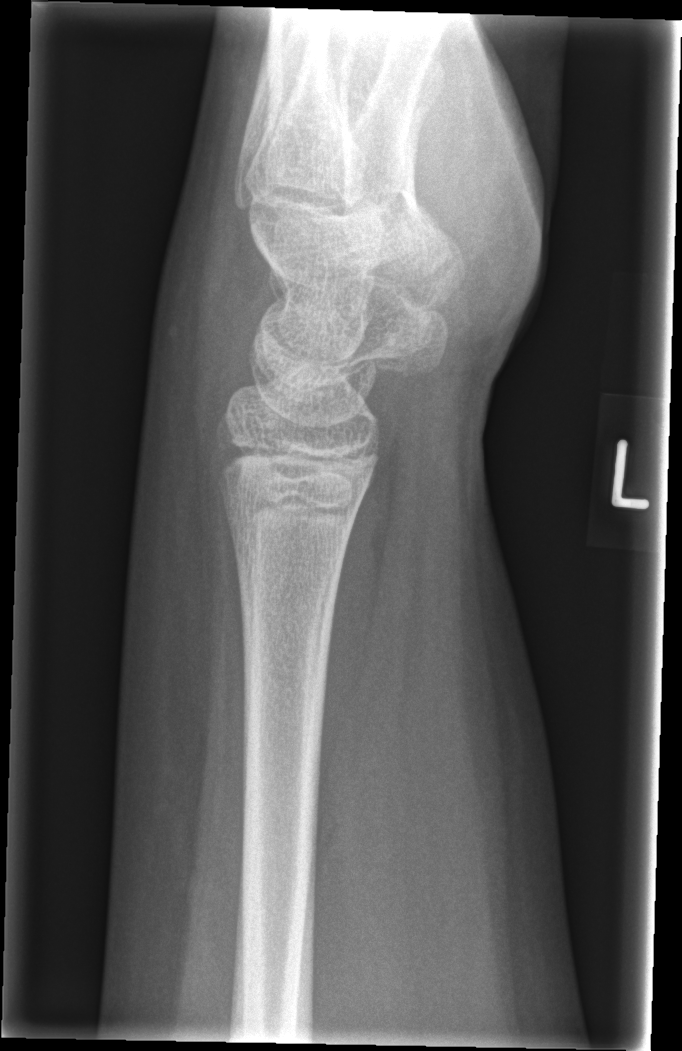 Lateral · L wrist X-ray · 11.7y M · acquired on Siemens —
No fracture annotation.